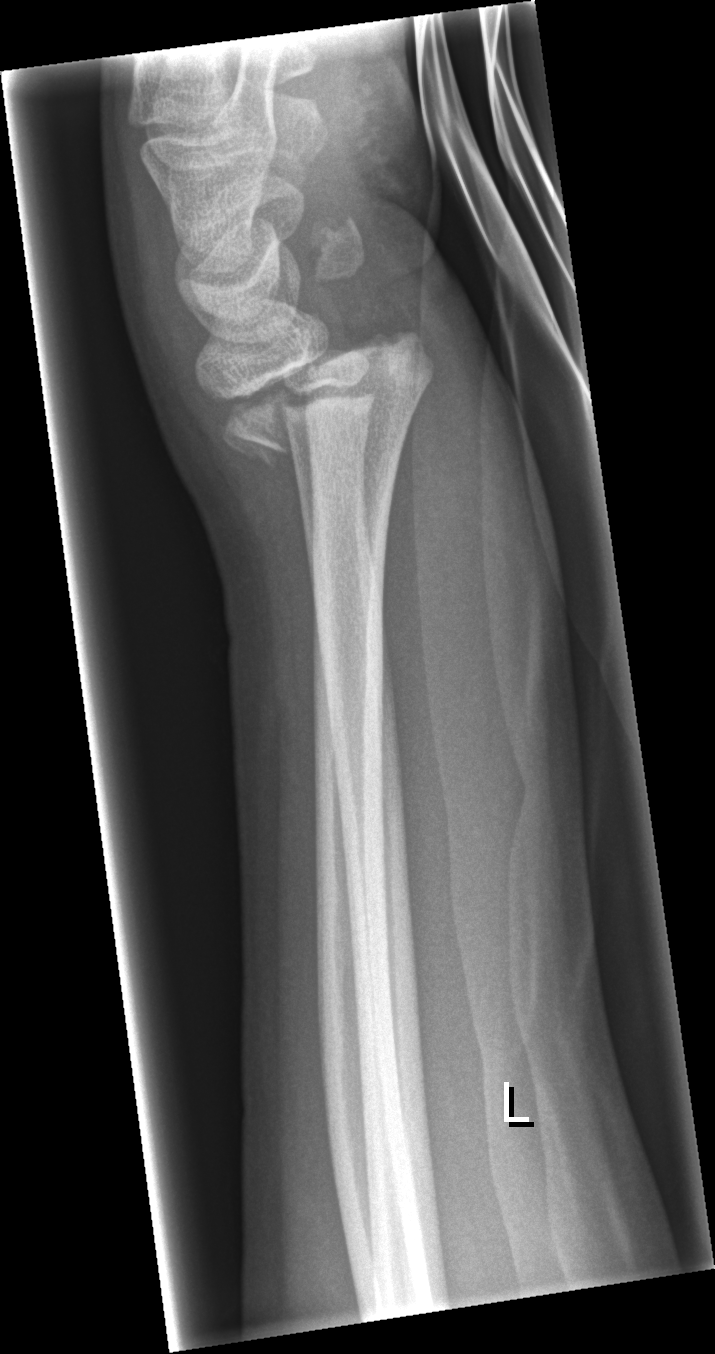
Lateral projection, left wrist X-ray, 11.8y M, image size 715x1354:
Coordinates are [x1, y1, x2, y2] in image pixels.
Fx identified at (195, 327, 440, 471).
AO code 23r-E/2.1; 23u-E/7.